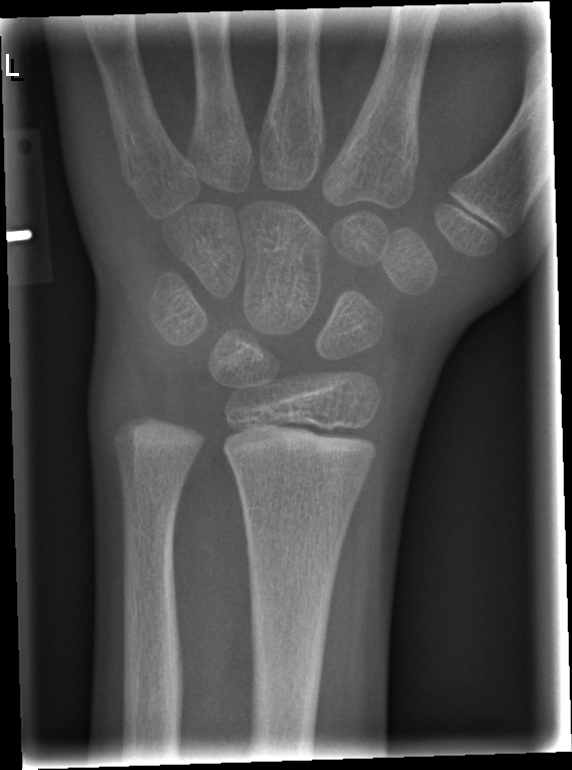

L wrist plain film, AP view.
Fx: none.